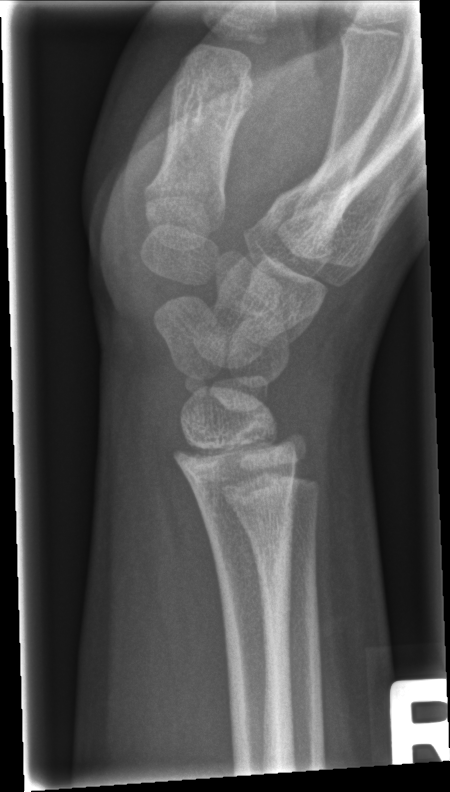
Lateral, R wrist radiograph, 9.2y F.
Q: Fracture present?
A: No Fx annotated